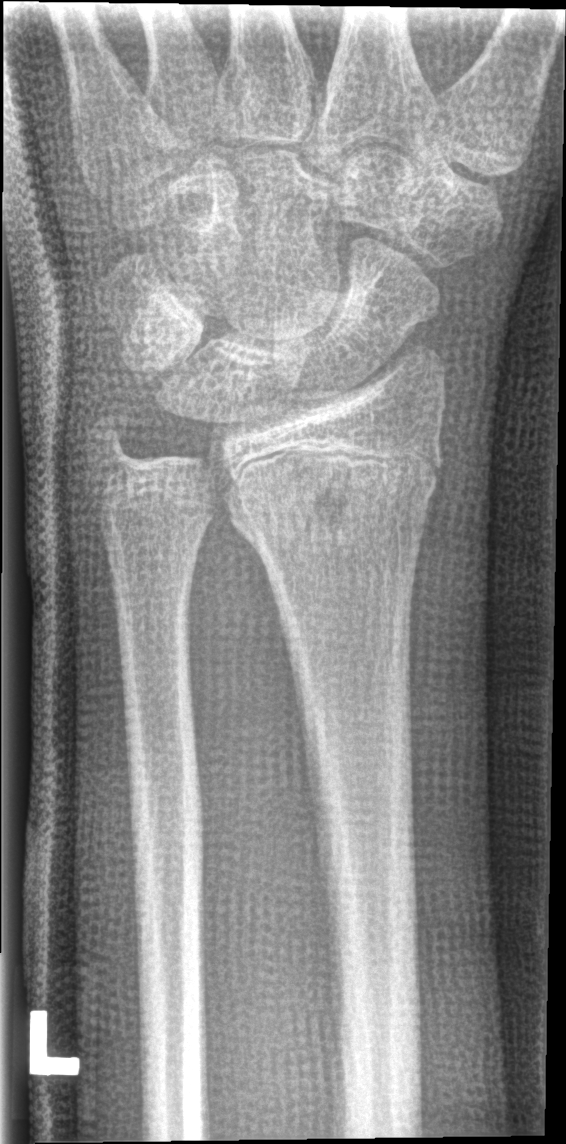

PA/AP, L pediatric wrist radiograph, pediatric patient (boy, age 15.3), cast in situ, 566 by 1144 pixels.
Two bone fractures at 221 452 443 552 | 78 409 147 473. AO code 23r-M/3.1; 23u-E/7.